Lat view, Lt plain radiograph of the wrist, pediatric patient (female, age 11.4), follow-up study, 115.9 mm image width 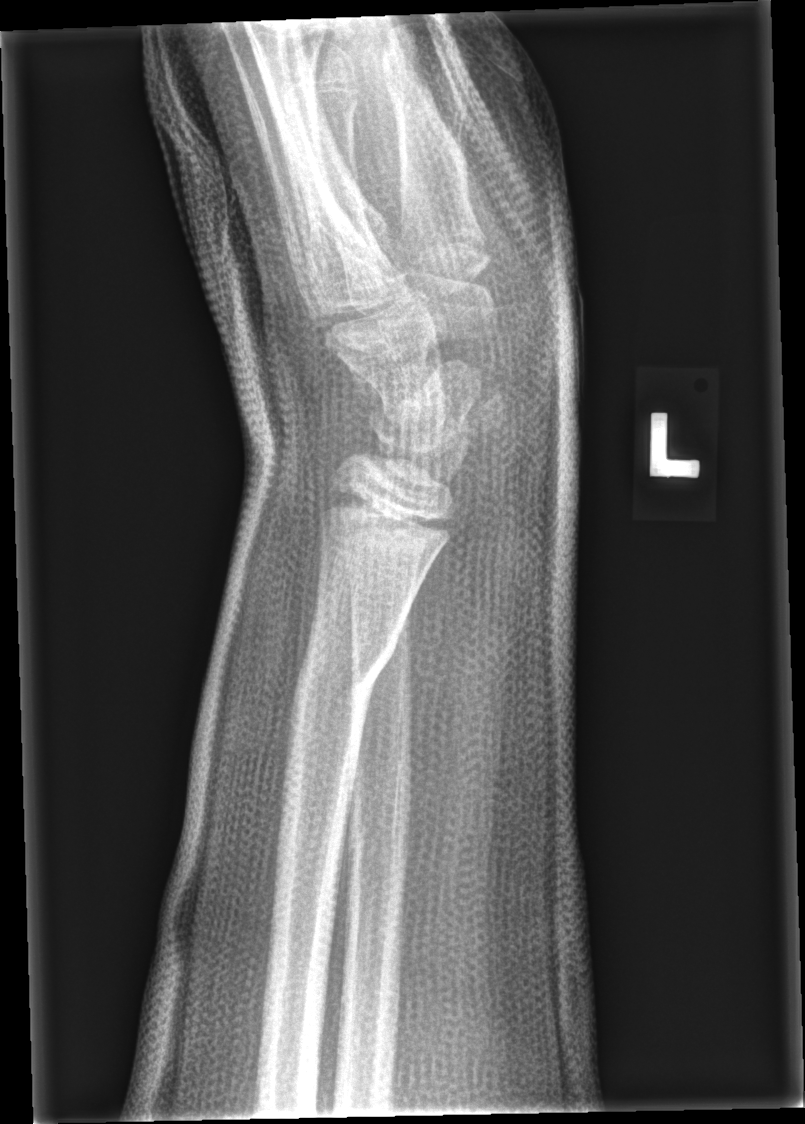

(pixel coordinates, top-left origin, xyxy)
Bone fracture = 1 @ 288 627 401 729
AO code = 23r-M/2.1